Rt pediatric wrist radiograph · posteroanterior projection · pediatric patient (female, age 15.1) · initial study · image width 77.6 mm: 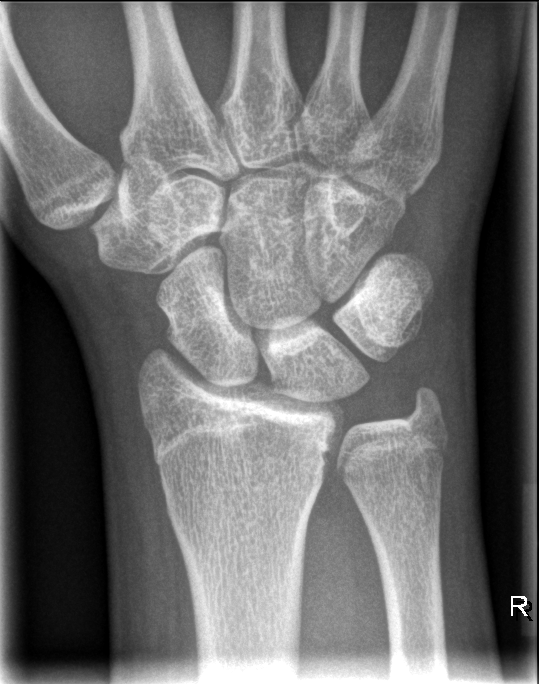
{"fracture": "none labeled"}